L pediatric wrist radiograph; PA projection; acquired on Siemens.

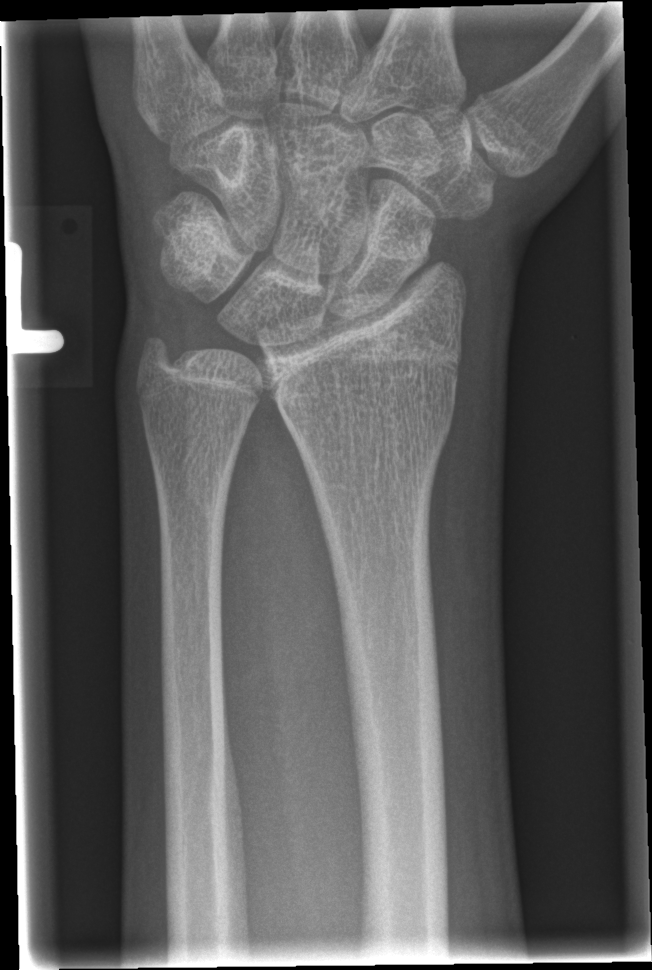

bone fracture: none labeled